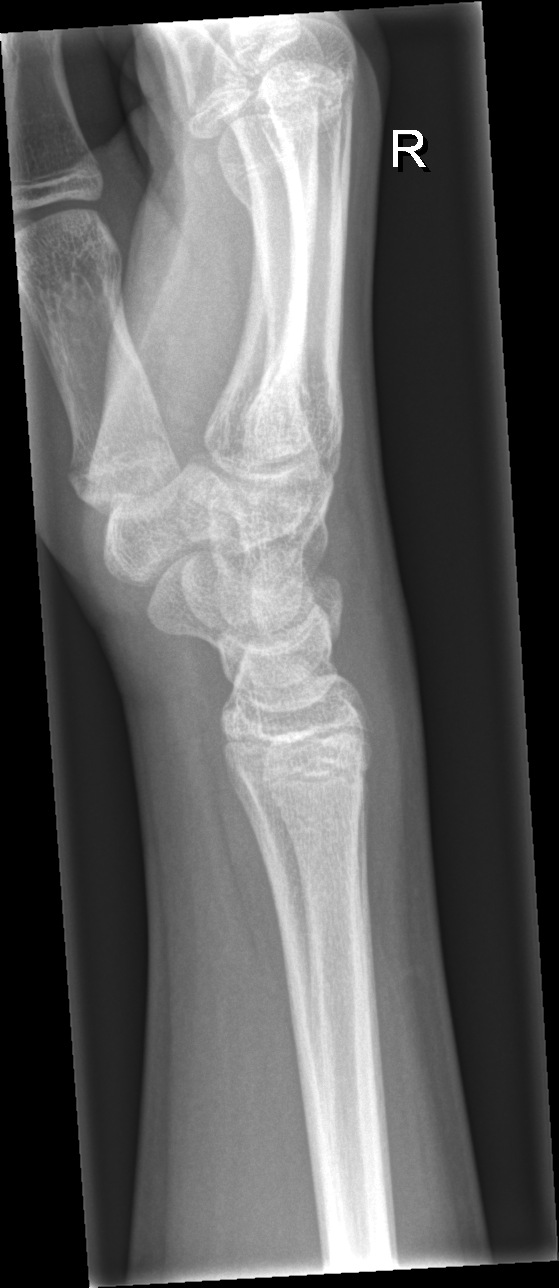 Lateral, R wrist radiograph, 13.9y M:
Q: Locate any fractures.
A: No fracture annotation